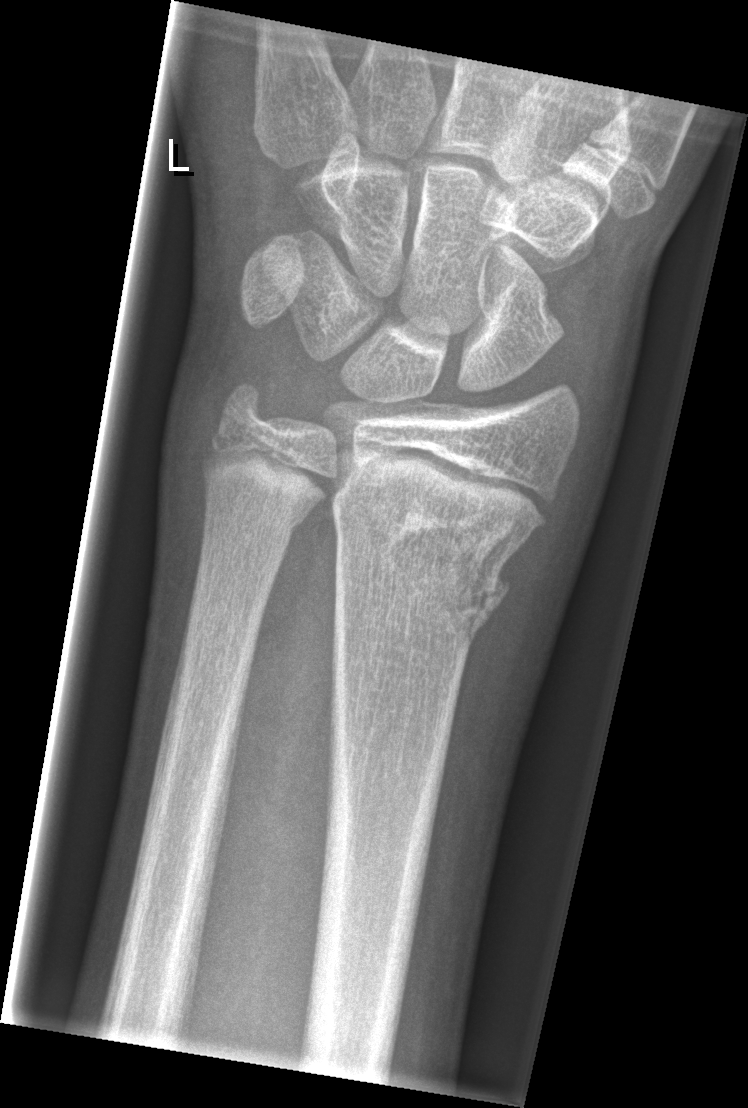

AP view, L wrist XR, boy, 13.2 yo:
(pixel coordinates, top-left origin, xyxy)
Bone fracture = (left=327, top=475, right=541, bottom=642); (left=197, top=463, right=315, bottom=540); (left=204, top=375, right=279, bottom=453)